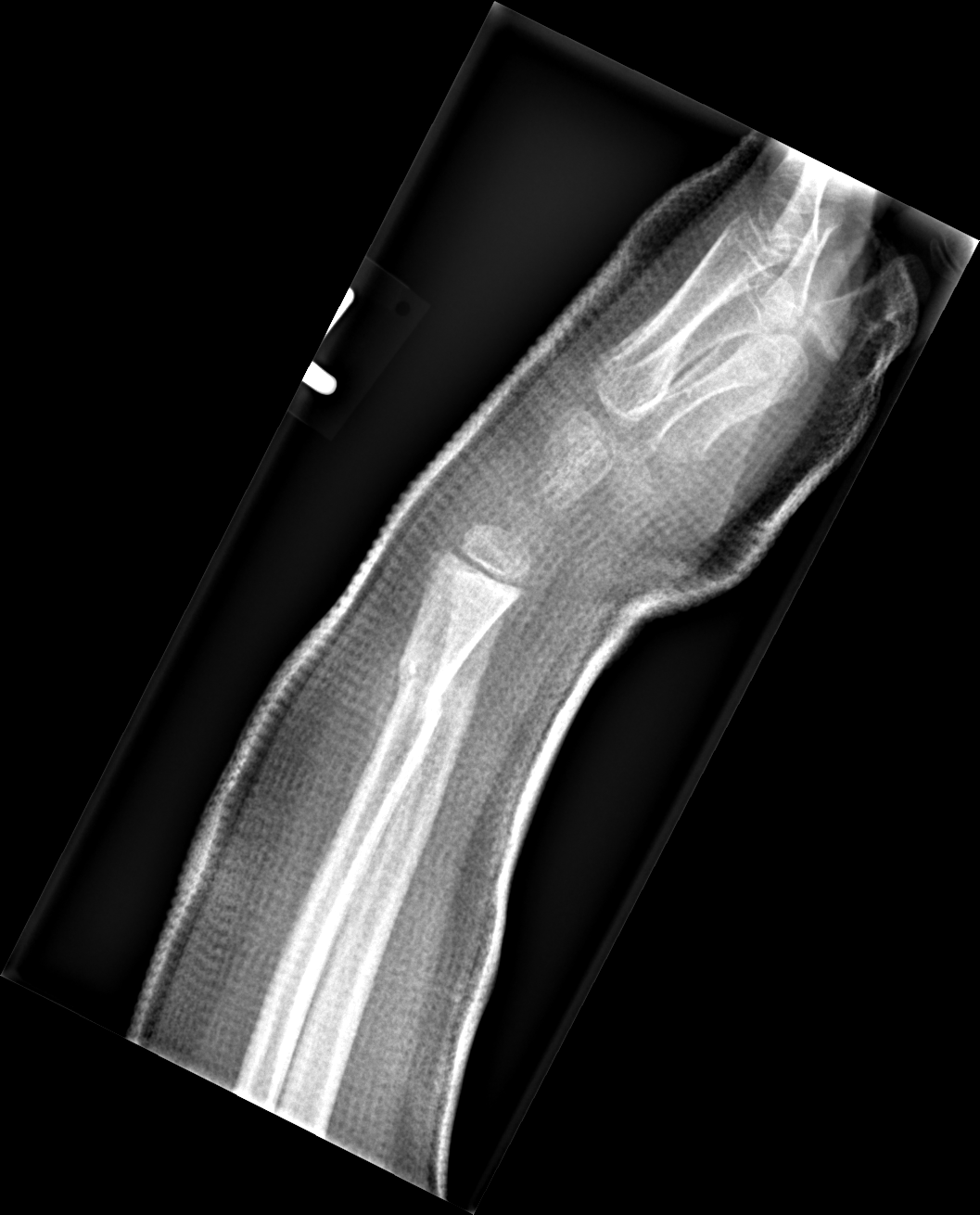
Lateral view, L wrist X-ray, pediatric patient (boy, age 5), image size 980x1215:
Boxes as x1,y1,x2,y2 (top-left / bottom-right, pixel units). AO code 23r-M/3.1; 23u-M/2.1. Two Fx at <391,659>-<450,720>, <431,671>-<477,730>.